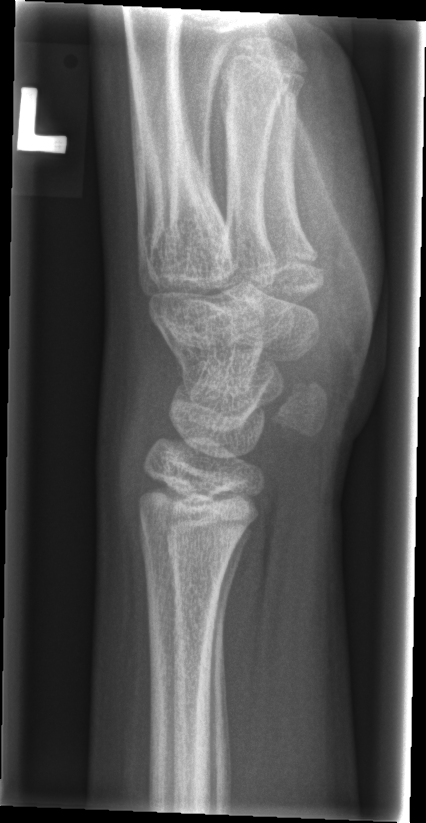
Lat; Lt wrist radiograph; pediatric patient (female, age 11); index exam; Siemens.
- No fracture annotation.